Frontal projection · R wrist XR · subsequent exam — 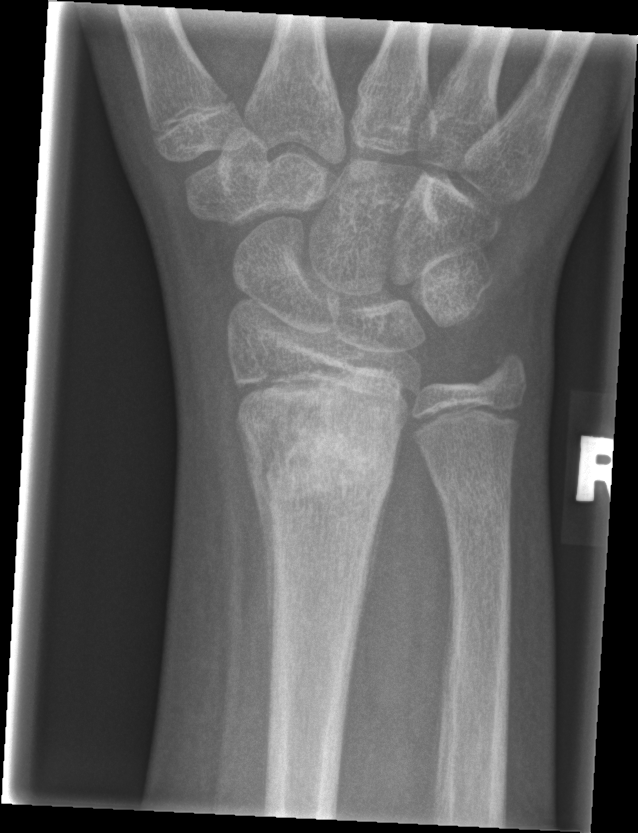

Q: AO code?
A: AO code 23r-M/3.1; 23u-M/2.1; 23u-E/7
Q: Fracture present?
A: Fracture identified at 248 430 401 544 | 428 469 514 526 | 470 346 530 398
Q: Any periosteal thickening?
A: Two periosteal reaction at 235 415 276 709
  356 421 406 637